Lateral projection | left wrist XR | age 3.8 y, girl | initial study. 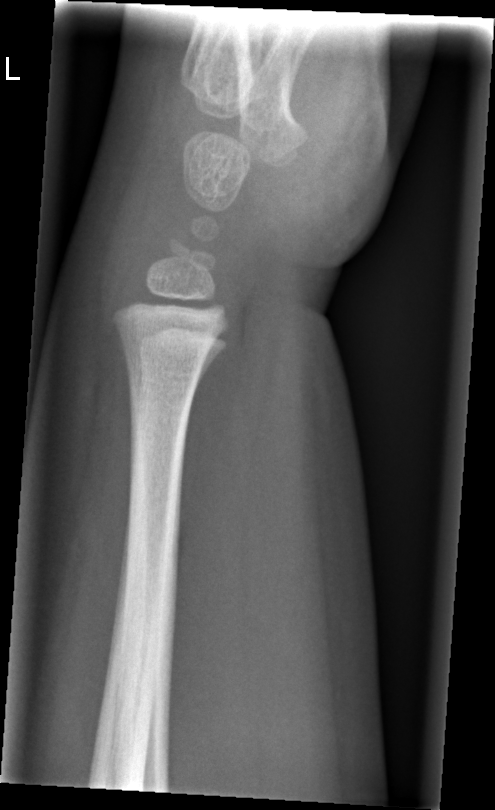 Fx: none labeled